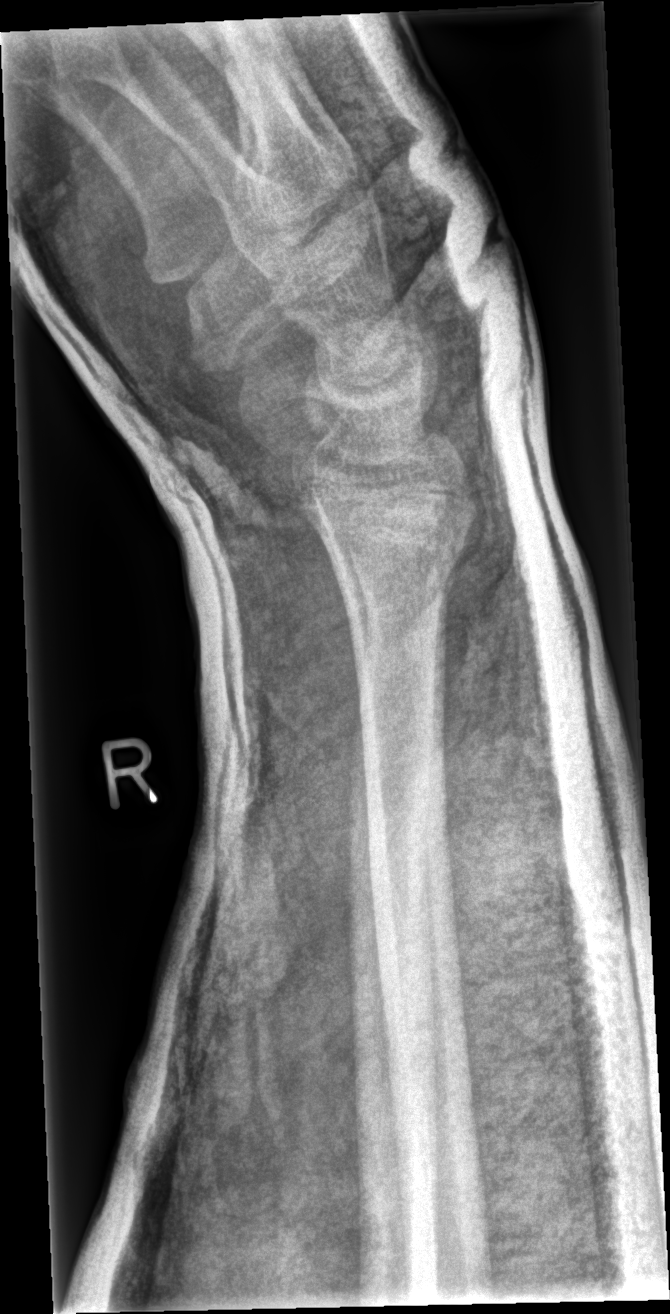 R wrist XR, lat, pediatric patient (male, age 15.9), Siemens
{"_coords": "boxes as x1,y1,x2,y2 (top-left / bottom-right, pixel units)", "fracture": "bbox(296, 480, 480, 603)", "ao": "23r-M/3.1; 23u-E/7"}